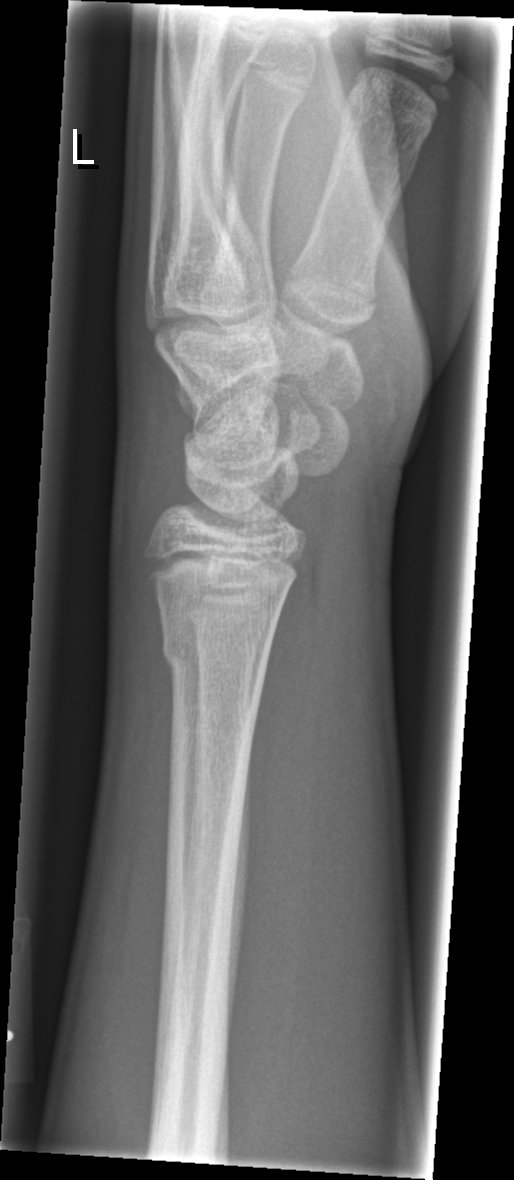
Lt wrist X-ray · lateral view · 15.6y M · index exam · acquired on Siemens:
Q: Is there a fracture?
A: Bone fracture: bbox(159, 626, 272, 686)